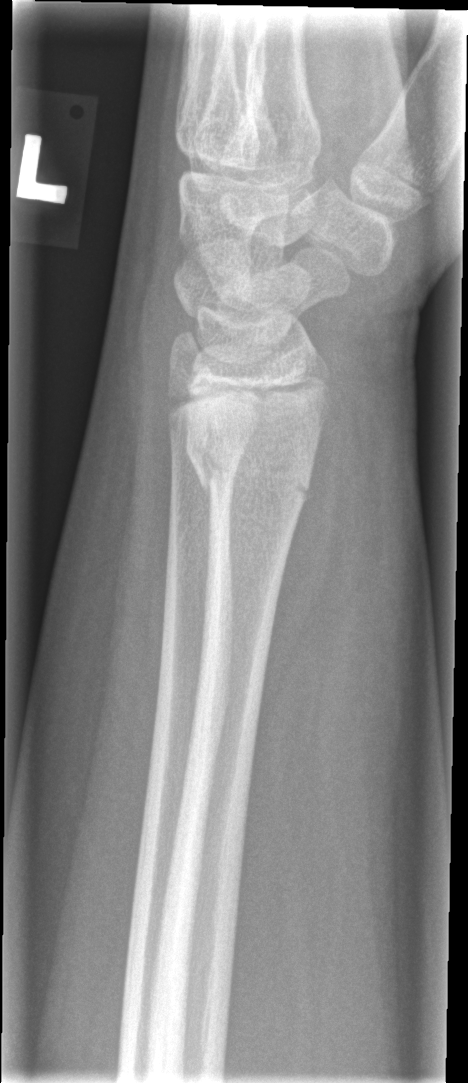

Left wrist XR · lat · 10.8y F —
Fracture — (left=180, top=419, right=320, bottom=515).
One pronator sign at (left=247, top=384, right=372, bottom=789).
Fracture classified AO/OTA 23r-M/3.1; 23u-E/7.